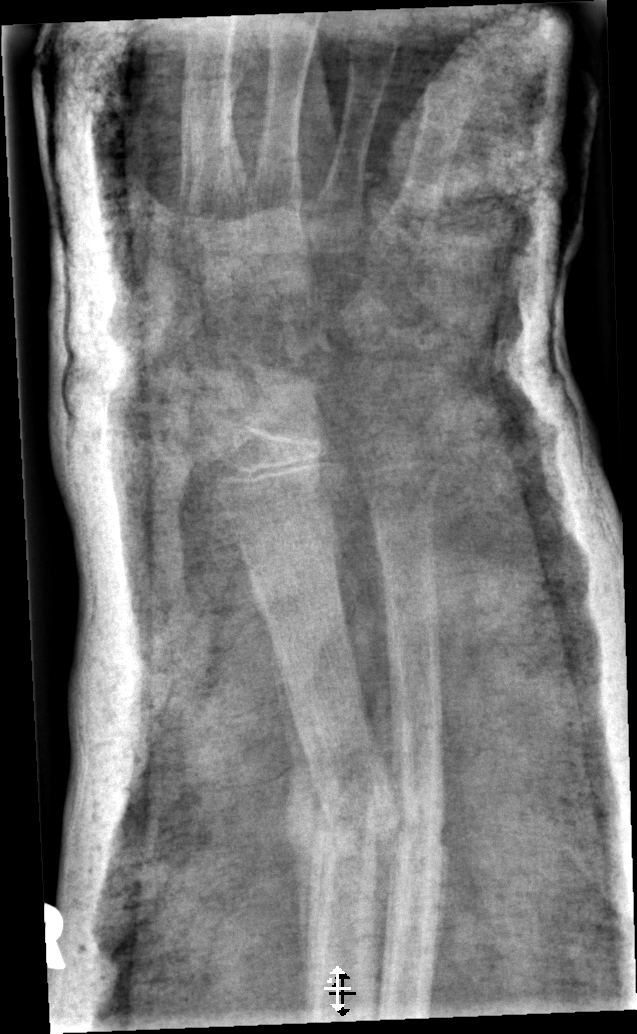
Right wrist pediatric wrist radiograph, pediatric patient (girl, age 5.3) —
Bounding boxes in image-pixel xyxy. Fx identified at (295, 765, 403, 887); (380, 754, 455, 906).